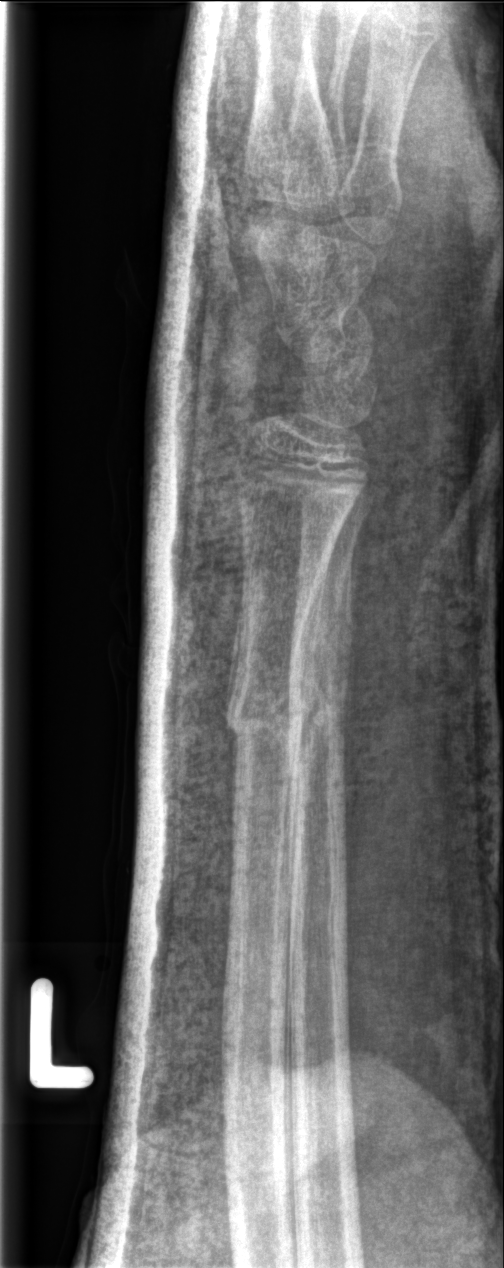 Left wrist XR; lat
(boxes as x1,y1,x2,y2 (top-left / bottom-right, pixel units))
AO classification: 22r-D/4.1
Fracture: (left=223, top=657, right=322, bottom=755)